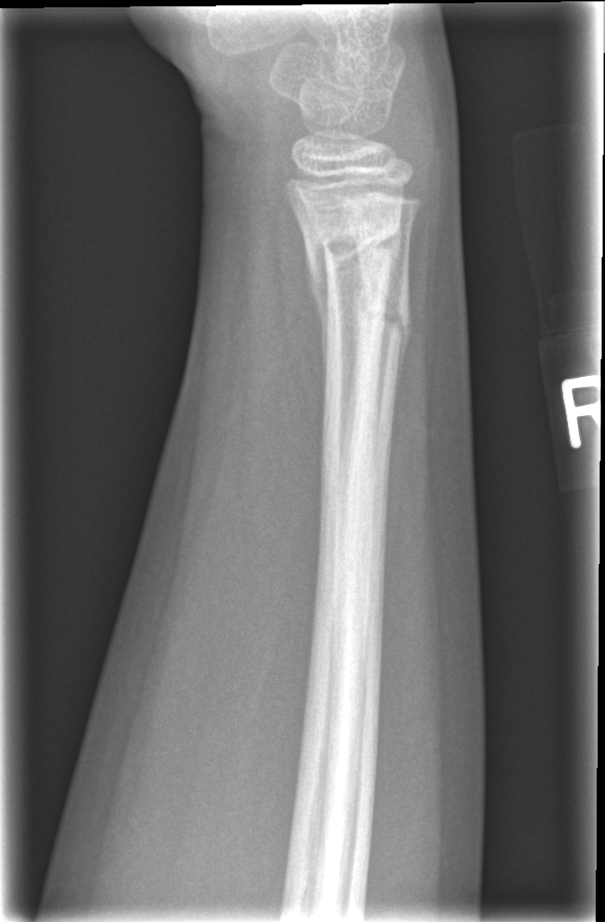 Lateral | right wrist plain film | image width 87.1 mm:
Two periosteal new bone at [x1=307, y1=243, x2=329, y2=387]; [x1=395, y1=307, x2=413, y2=400].
Bone fracture identified at [x1=302, y1=222, x2=407, y2=285], [x1=350, y1=302, x2=417, y2=356].